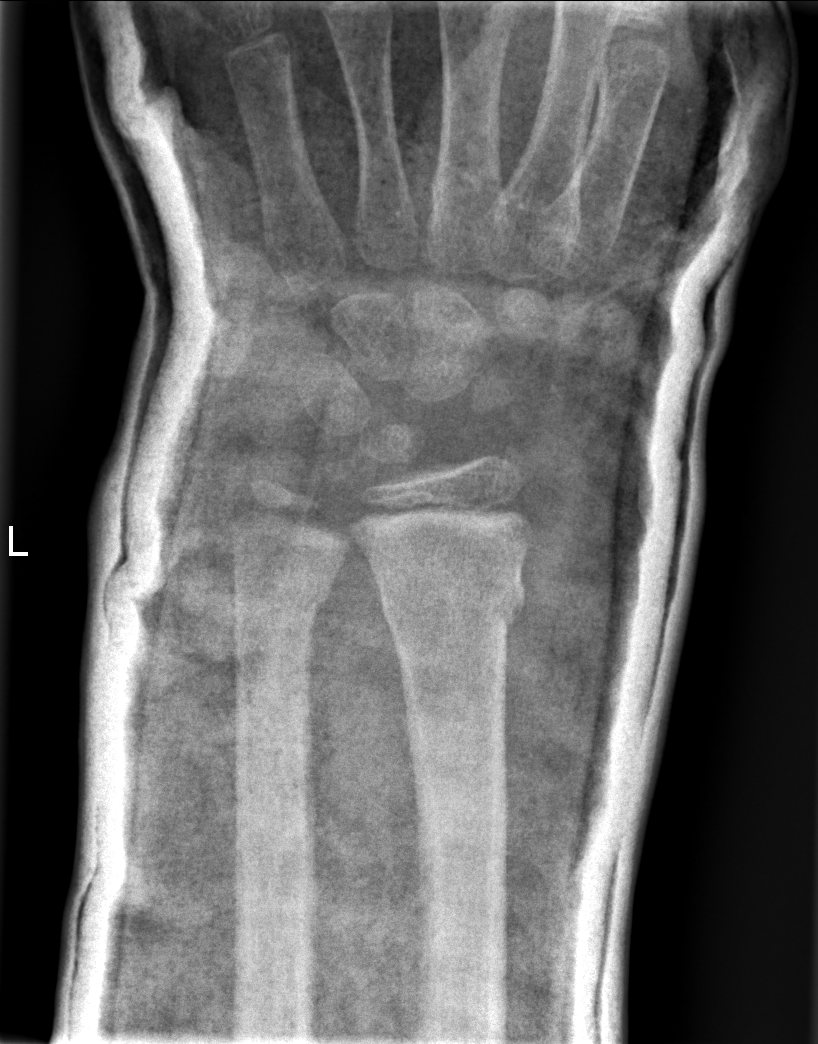 Posteroanterior view; left pediatric wrist radiograph; imaged through cast; 117.8 mm image width
Coordinates are [x1, y1, x2, y2] in image pixels.
Two fractures at 374,561,529,640 | 230,566,336,630.
AO/OTA classification: 23r-M/3.1; 23u-M/2.1.